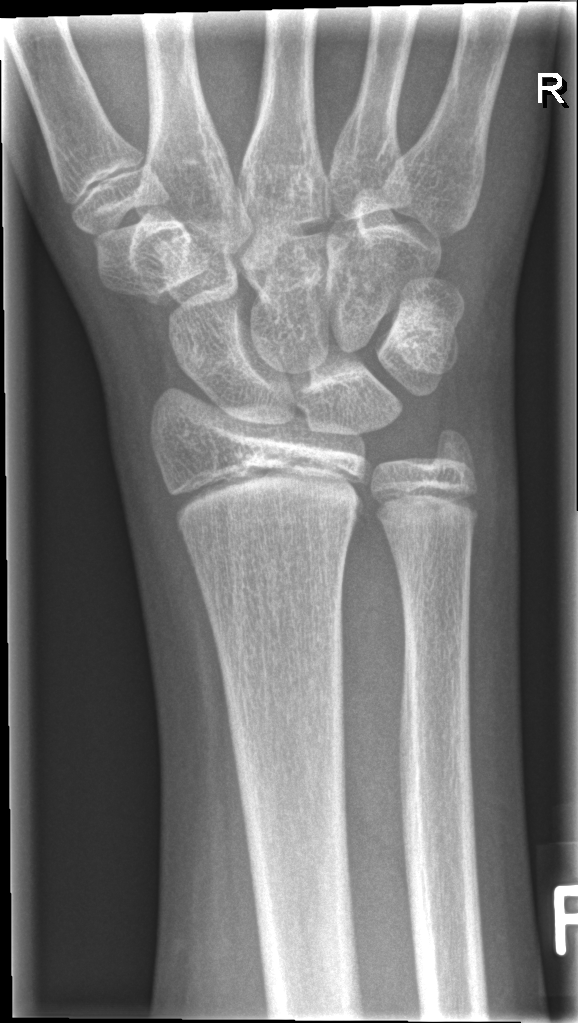
PA/AP | R wrist XR | image width 83.2 mm:
No fracture annotation.